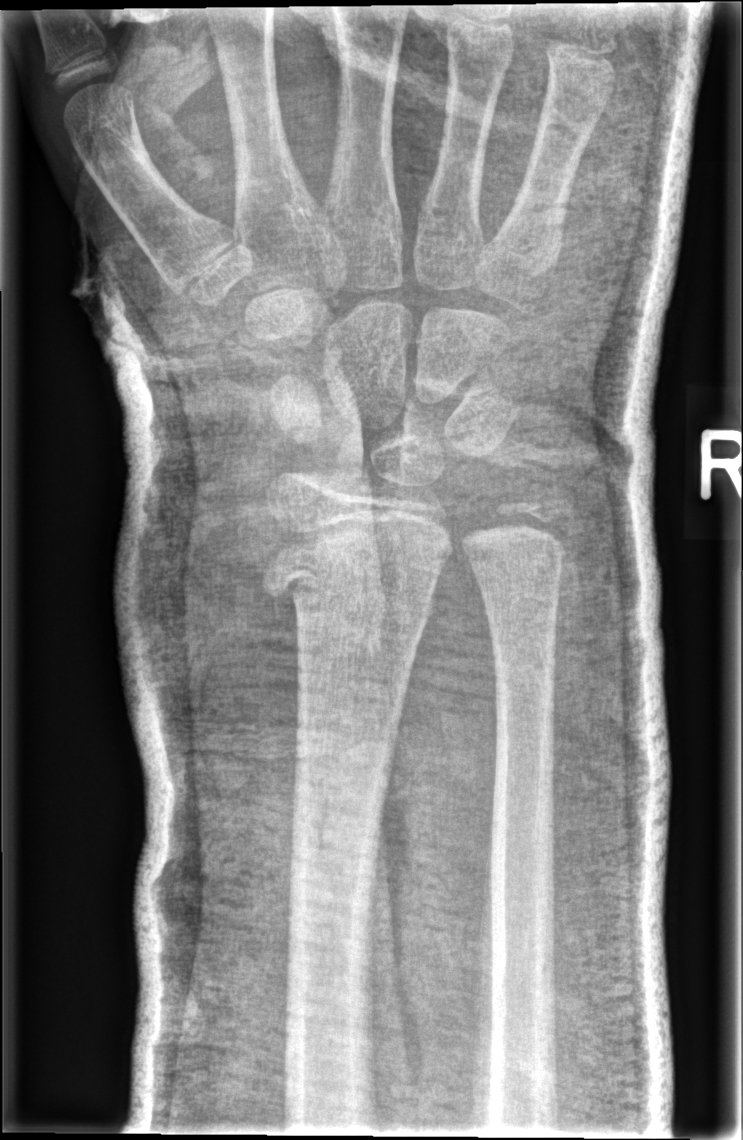

PA/AP projection | R pediatric wrist radiograph | follow-up study:
{
  "fracture": "(262, 532, 446, 660)"
}